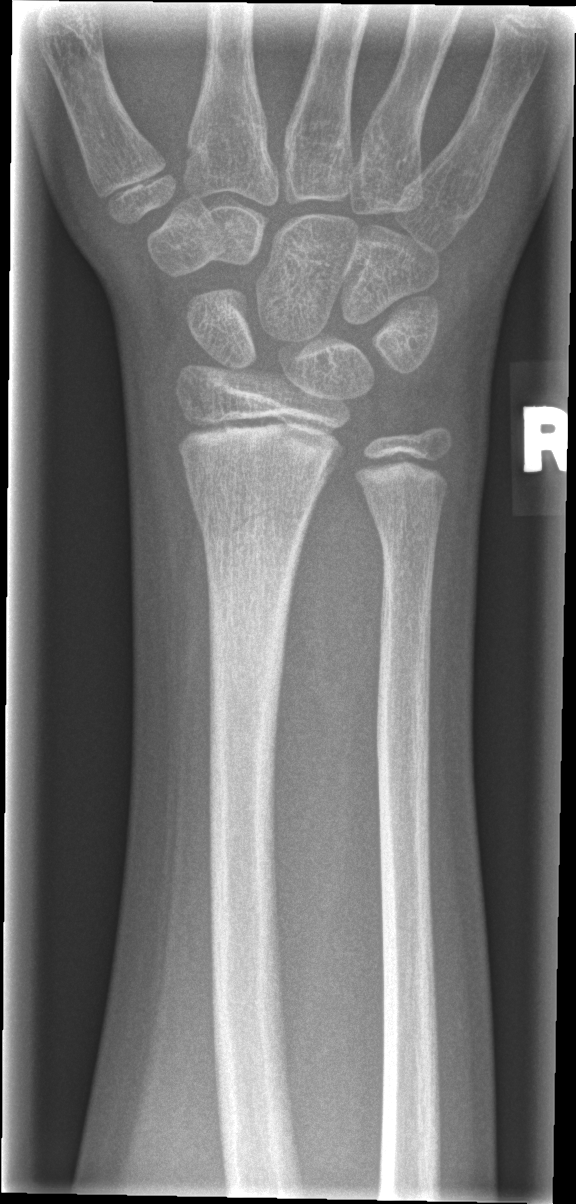
Frontal, Rt wrist radiograph, pediatric patient (boy, age 9.3), Siemens.
* Fx: [188, 486, 317, 554].